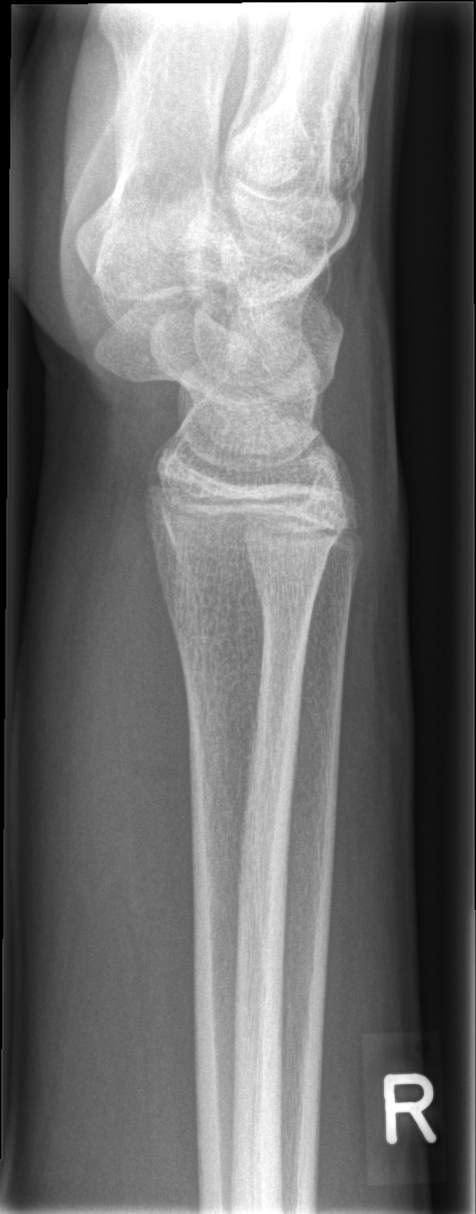
Rt wrist XR | lat view —
No Fx annotated.